L wrist X-ray; AP view; subsequent exam; 588 x 892 px.

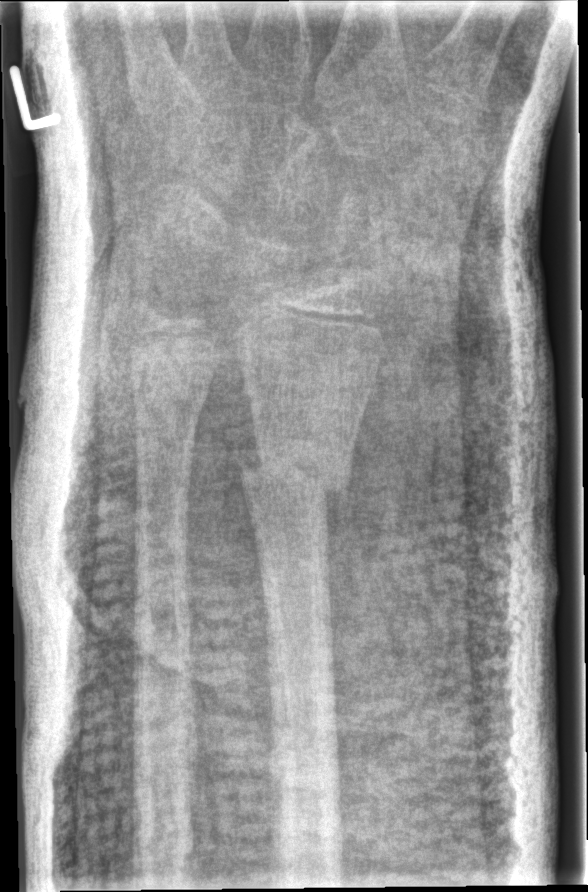

Q: Fracture present?
A: One fracture at 236 445 356 511